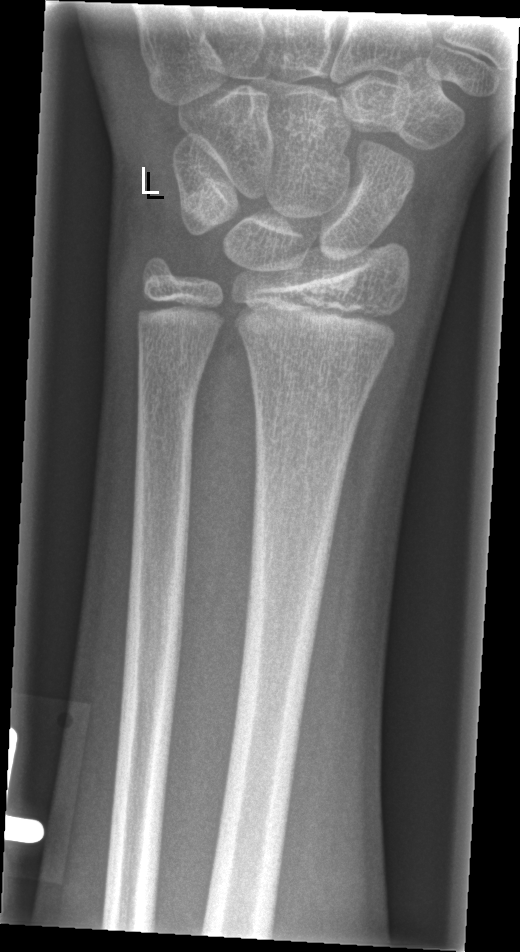

Lt wrist X-ray | PA view | age 10.6 y, girl | 520x952
FINDINGS: No fracture annotation.